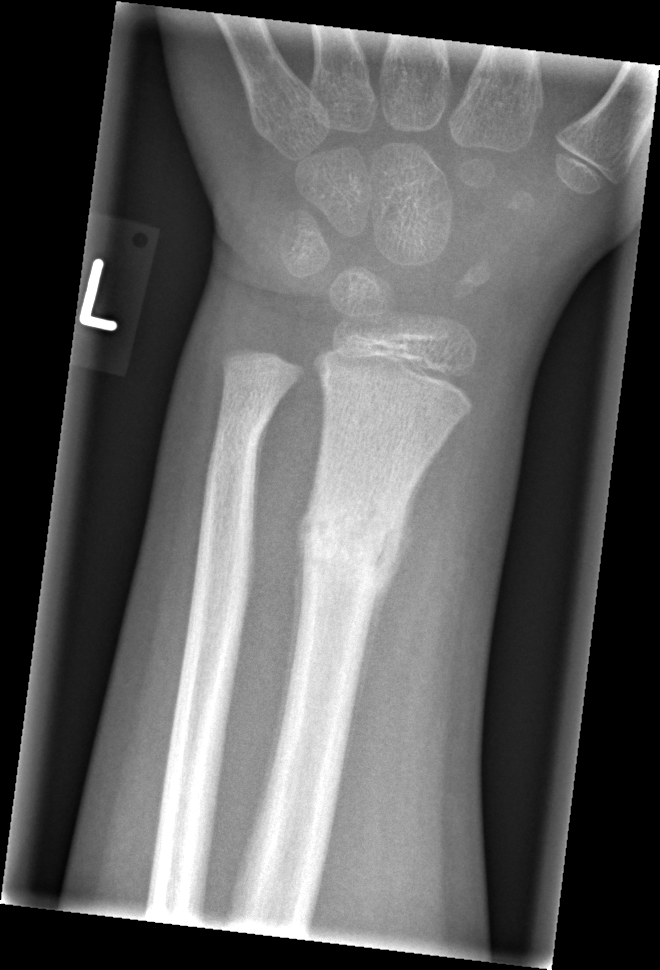
Left wrist plain radiograph of the wrist, frontal projection, 95.0 mm image width
FINDINGS: Bone fracture identified at 295 500 410 595
  205 400 270 471. Periosteal new bone identified at 351 512 414 719 | 287 502 311 699 | 254 421 269 515. Decreased bone density (osteopenia).